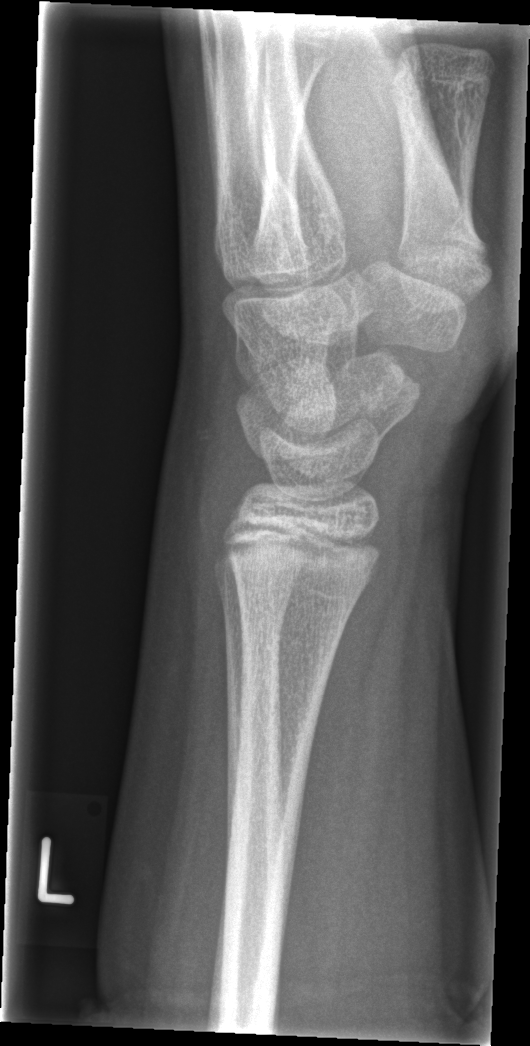 L wrist XR · lat · pediatric patient (boy, age 10.6):
No fracture annotation.